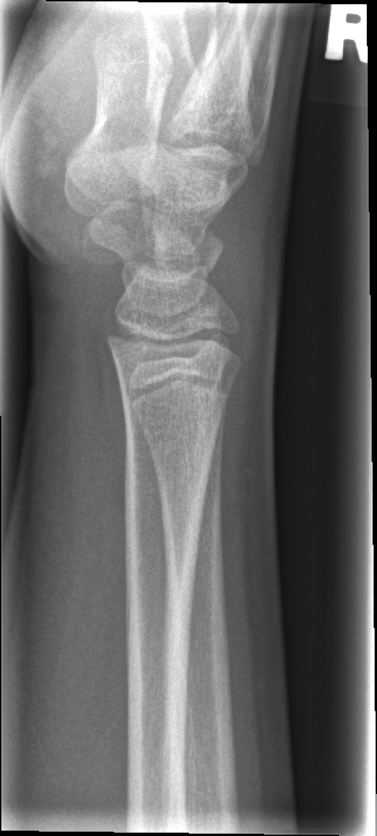 Right wrist radiograph | lateral projection | age 9.2 y, girl | initial study | 54.3 mm image width:
Q: Locate any fractures.
A: No fracture bounding box